Lat view · left wrist radiograph · pediatric patient (boy, age 14) · 83.8 mm image width 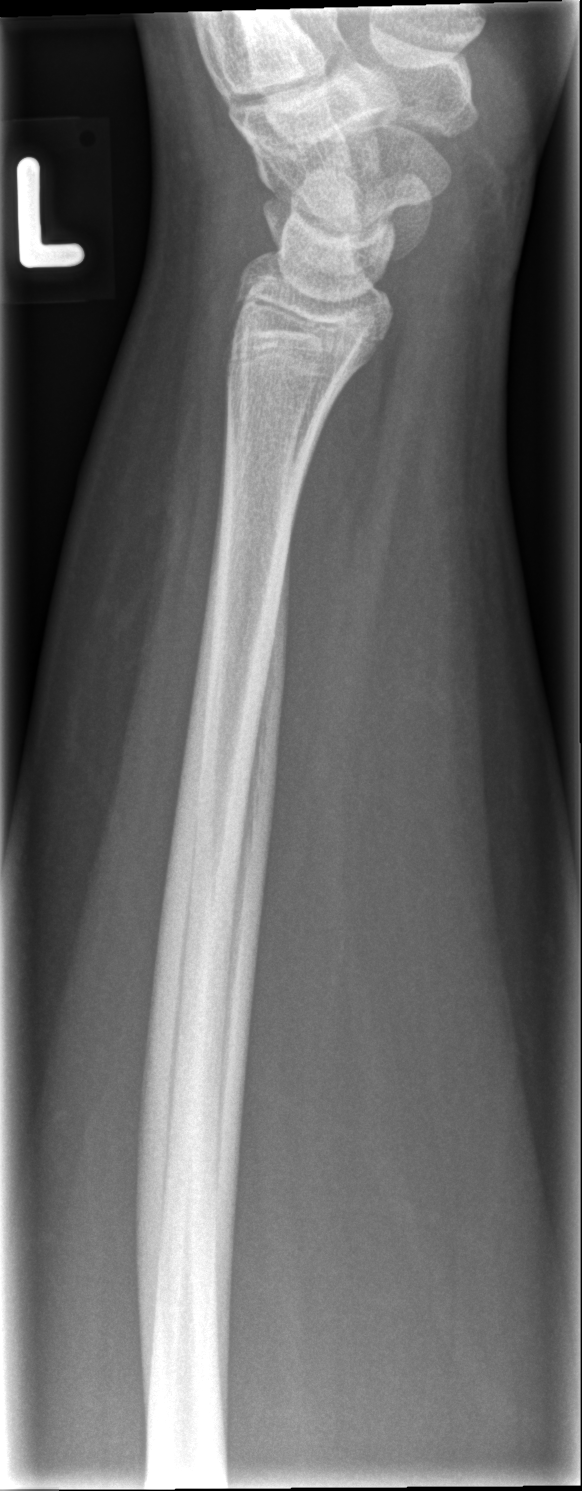

FINDINGS — Fracture: none labeled.